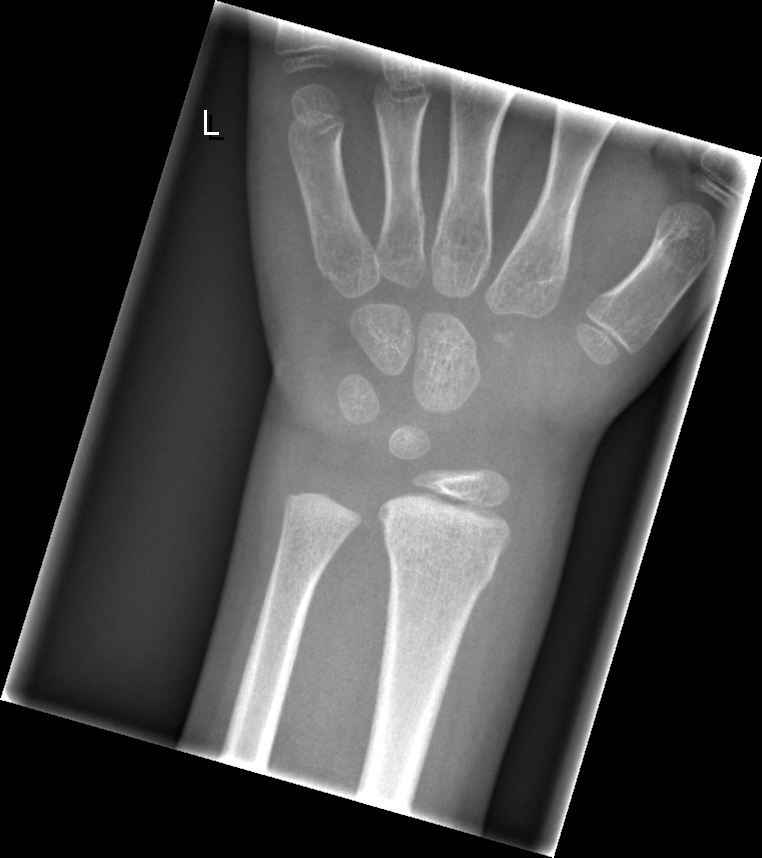

Left wrist XR; AP projection.
Fracture classified AO/OTA 23r-M/2.1.
Fx — [379, 524, 502, 597].